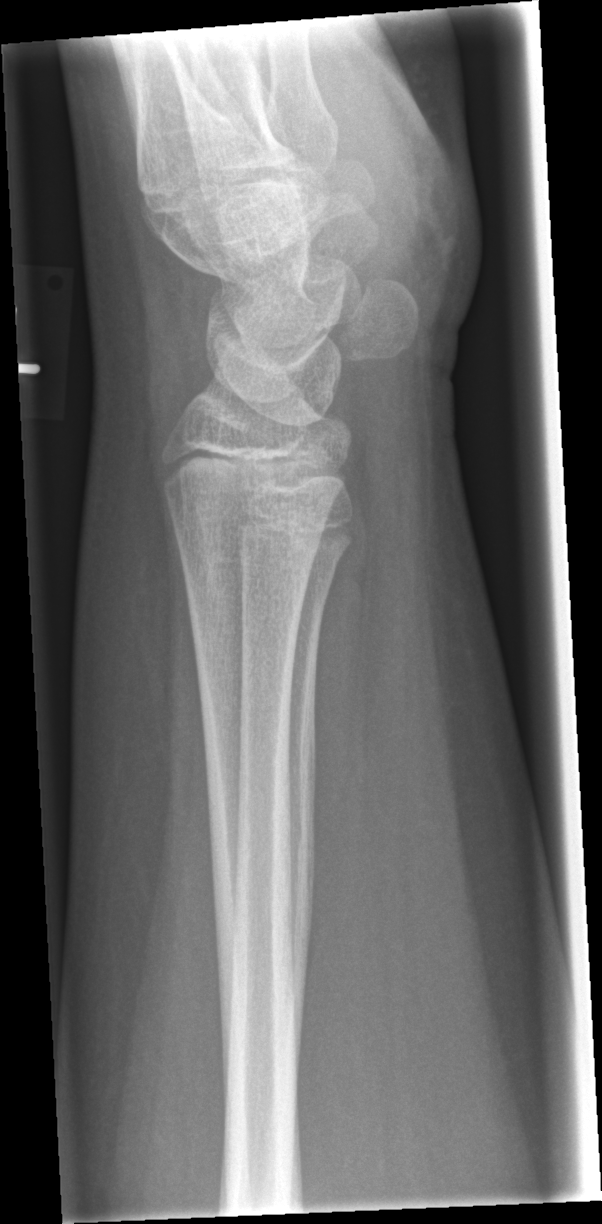
Lateral projection, L pediatric wrist radiograph.
Q: Is there a fracture?
A: No fracture labeled